Left wrist plain film | lateral view | Siemens | image 70.3 mm wide | image size 488x842.
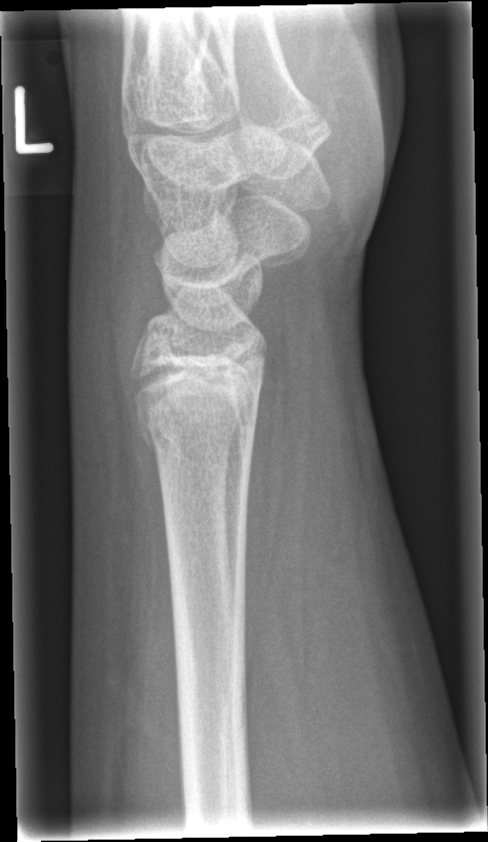

Bone fracture — bbox(132, 389, 261, 472). AO/OTA classification: 23r-M/2.1.